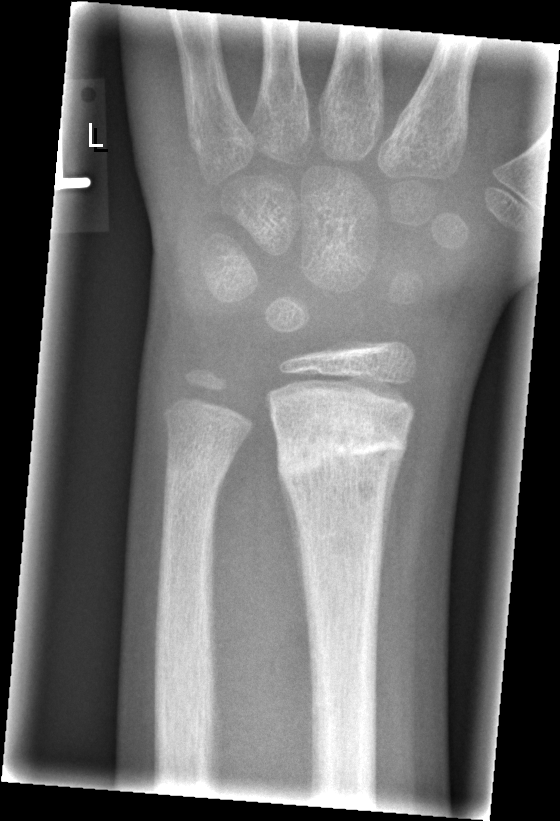
PA/AP view | Lt wrist plain film | 8.5-year-old boy.
FINDINGS: (boxes as x1,y1,x2,y2 (top-left / bottom-right, pixel units)) Fracture classified AO/OTA 23-M/2.1. Periosteal thickening — (left=277, top=466, right=307, bottom=624); (left=379, top=445, right=409, bottom=599). Two fractures at (left=272, top=412, right=414, bottom=491) (left=161, top=435, right=239, bottom=494).